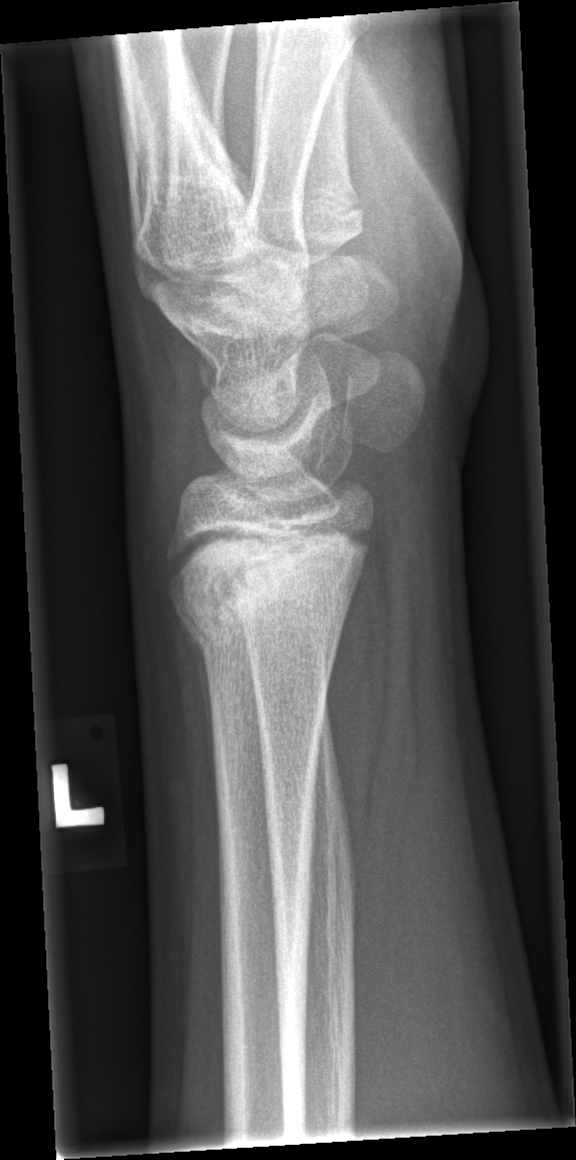
Lat projection, Lt wrist radiograph, age 13.7 y, boy.
(bounding boxes in image-pixel xyxy)
AO code: 23r-E/2.1; 23u-E/7
Fx: 1 @ <163,524>-<377,667>
periosteal reaction: <175,601>-<220,812>